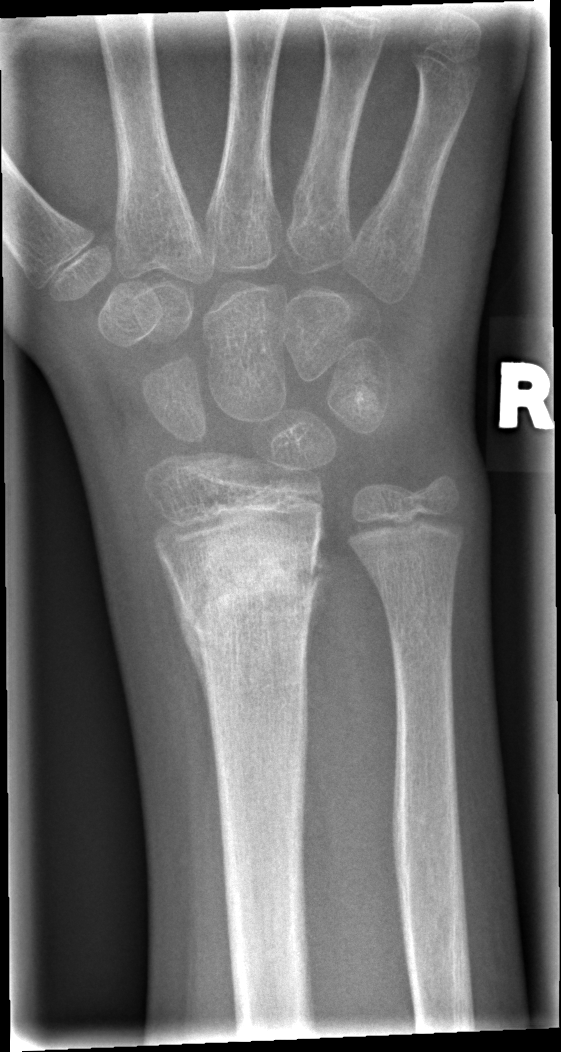 Frontal projection, right wrist XR, follow-up:
Q: AO code?
A: Fracture classified AO/OTA 23r-M/3.1
Q: Any periosteal thickening?
A: Periosteal thickening — (left=156, top=545, right=215, bottom=751), (left=304, top=509, right=335, bottom=686)
Q: Bone density?
A: Osteopenia
Q: Locate any fractures.
A: Bone fracture identified at (left=166, top=526, right=325, bottom=651)